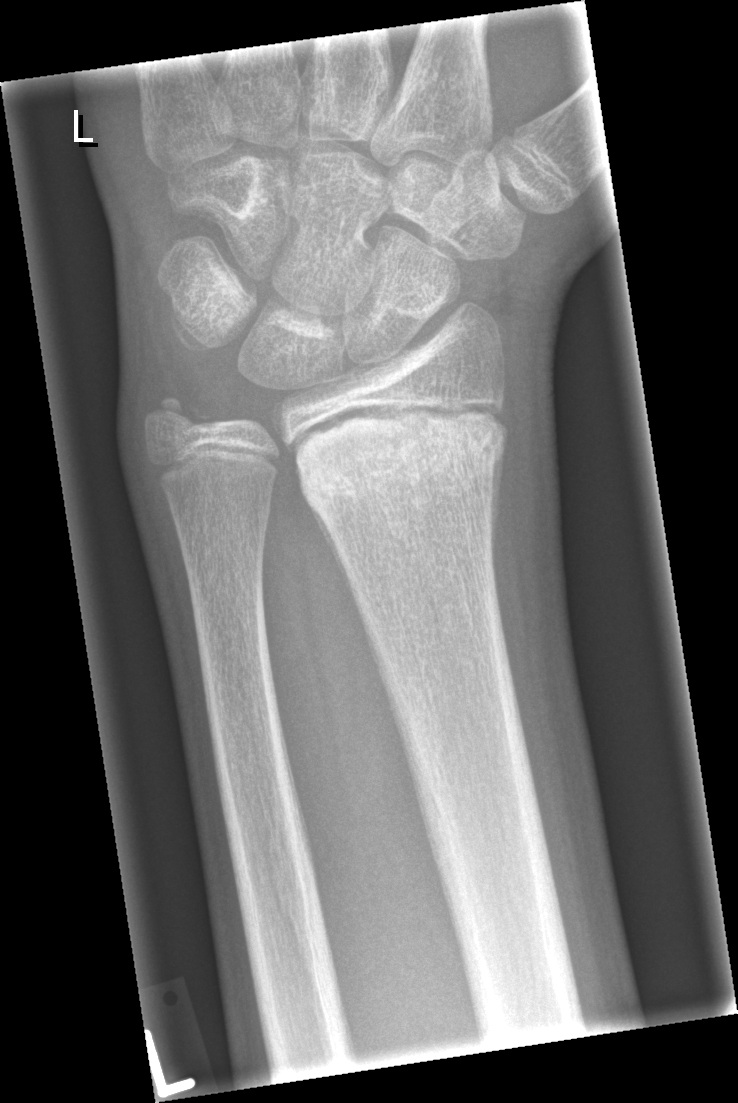 Posteroanterior view, left wrist plain radiograph of the wrist, follow-up study, acquired on Siemens.
• Fractures — <290,391>-<512,529>; <133,390>-<216,446>.
• Osteopenic.
• AO code 23r-M/3.1; 23u-E/7.